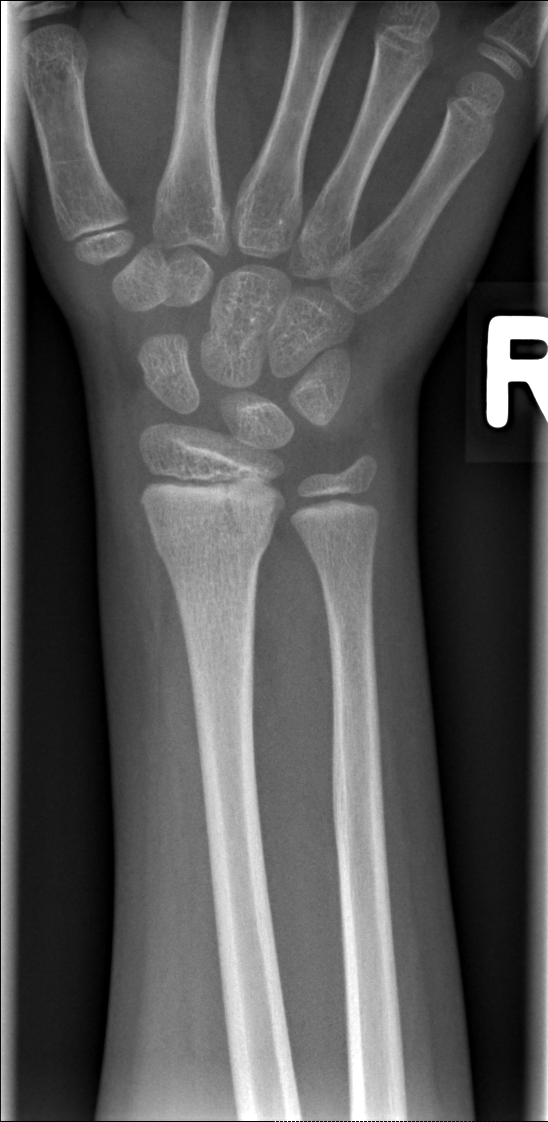 Right wrist XR | frontal projection | female, 8 yo.
(pixel coordinates, top-left origin, xyxy)
fracture = (149, 508, 276, 569)
AO/OTA = 23r-M/2.1